Left wrist pediatric wrist radiograph; posteroanterior projection; 14.4-year-old male 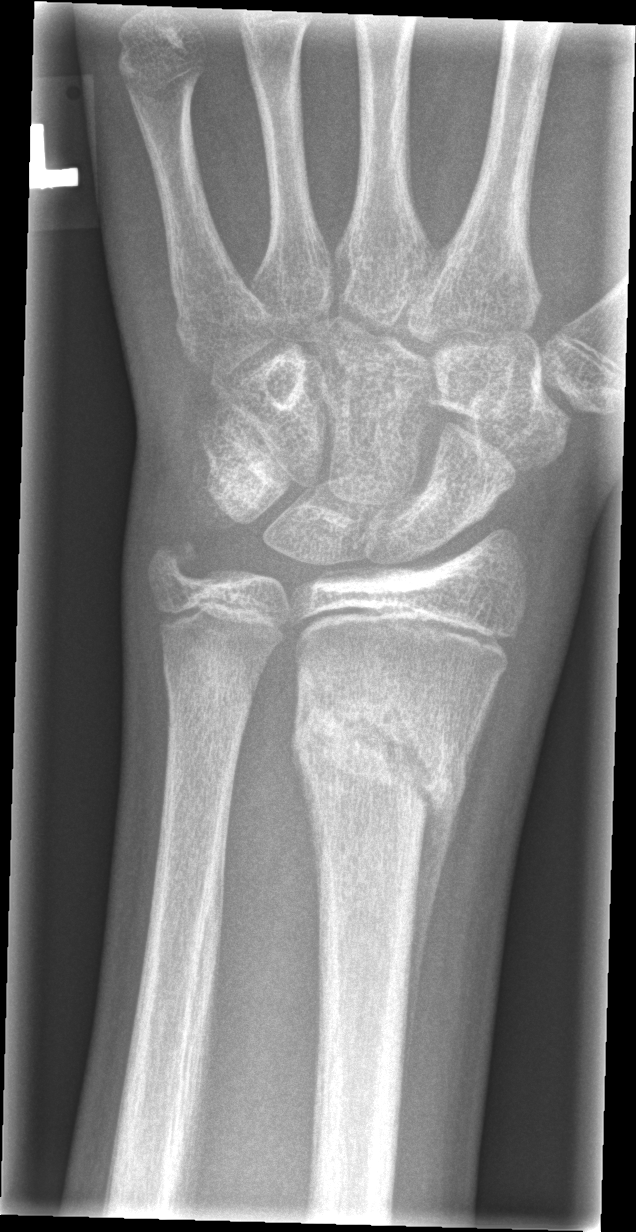 (boxes as x1,y1,x2,y2 (top-left / bottom-right, pixel units))
bone fracture = (left=289, top=678, right=468, bottom=839); (left=163, top=656, right=258, bottom=731); (left=147, top=533, right=208, bottom=599)
AO classification = 23-M/3.1; 23u-E/7
periosteal thickening = (left=392, top=690, right=495, bottom=1170)